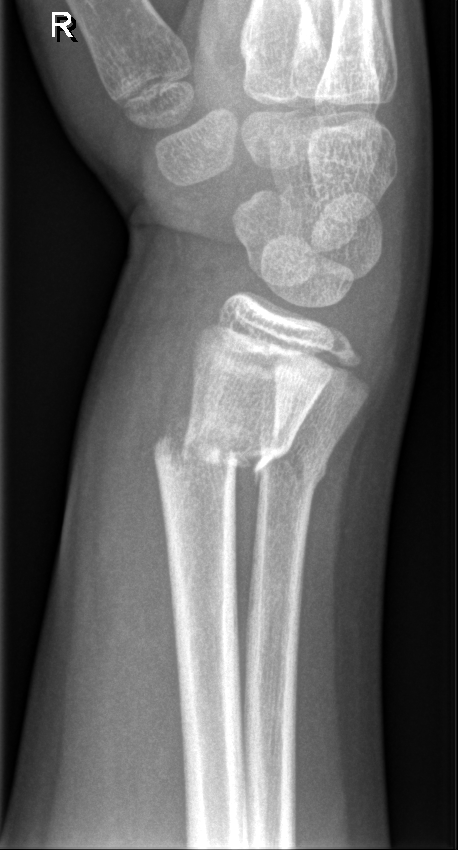

Lateral view; R wrist plain film; image 66.0 mm wide; 458 by 850 pixels
(coordinates are [x1, y1, x2, y2] in image pixels)
Fracture: 2 @ (149, 413, 293, 481), (258, 422, 332, 489)
AO classification: 23r-M/3.1; 23u-M/2.1